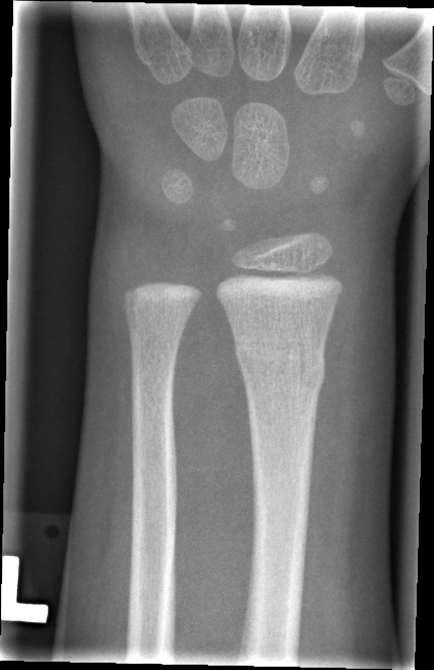
AP view; left wrist radiograph:
Boxes as x1,y1,x2,y2 (top-left / bottom-right, pixel units). One fracture at [x1=231, y1=335, x2=329, y2=397].